Frontal view | L wrist XR | age 5.9 y, female | image 74.4 mm wide | 517 by 1122 pixels —

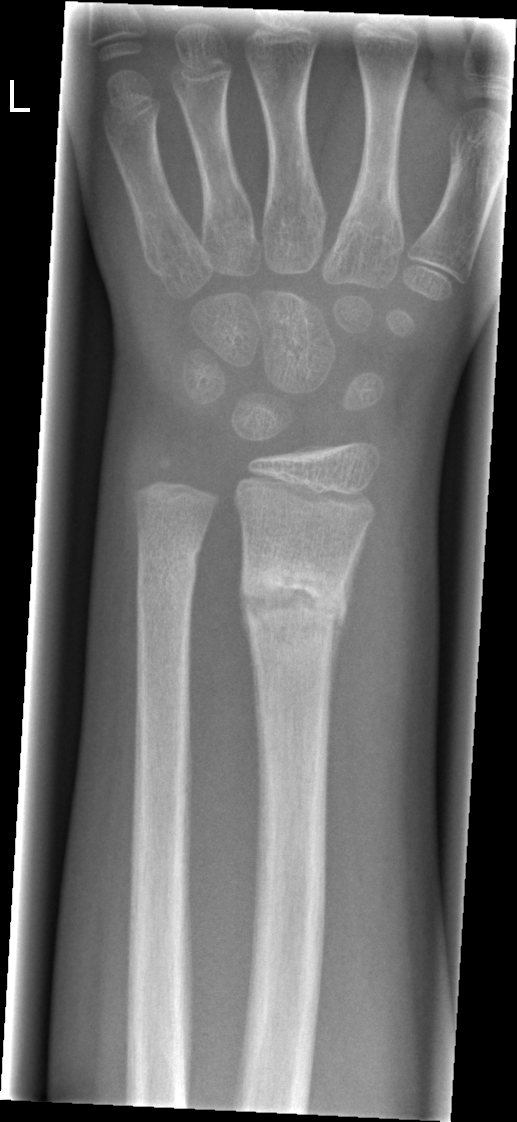
Fx = (235, 547, 358, 653) (133, 541, 204, 607)
Osteopenia = present
Periosteal new bone = 1 @ (329, 541, 362, 699)
AO classification = 23r-M/3.1; 23u-M/2.1